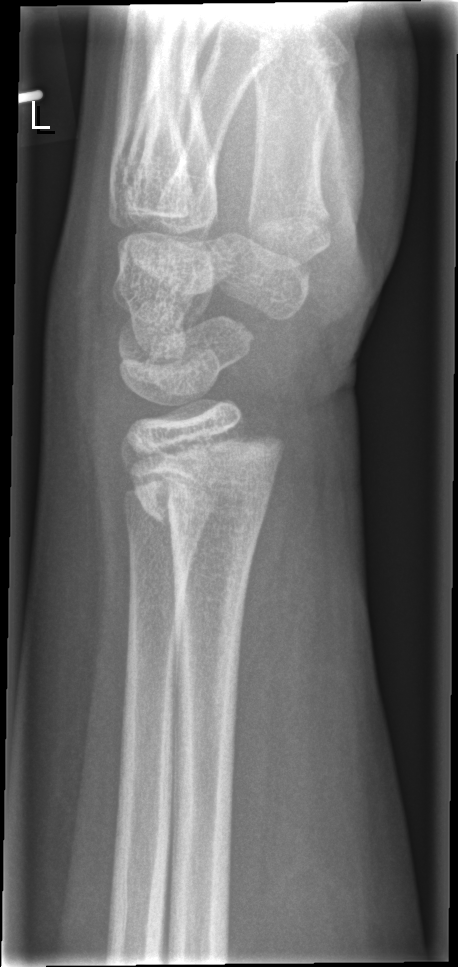 Lat projection | left wrist plain film | 458x967:
(bounding boxes in image-pixel xyxy)
AO code: 23r-E/2.1
Fracture: (123, 411, 287, 536)